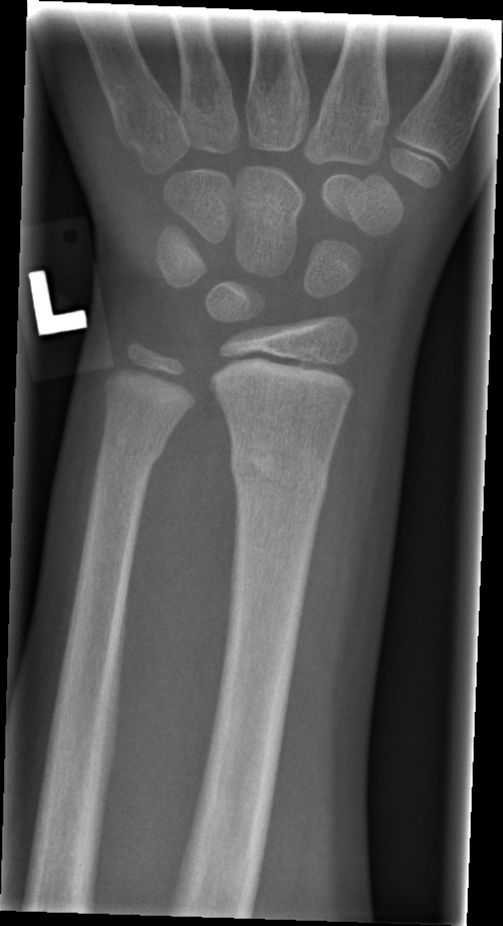 Lt plain radiograph of the wrist, frontal projection, 6.7y F, 503 by 926 pixels —
- Two bone fractures at (left=225, top=448, right=332, bottom=514), (left=96, top=423, right=169, bottom=470).